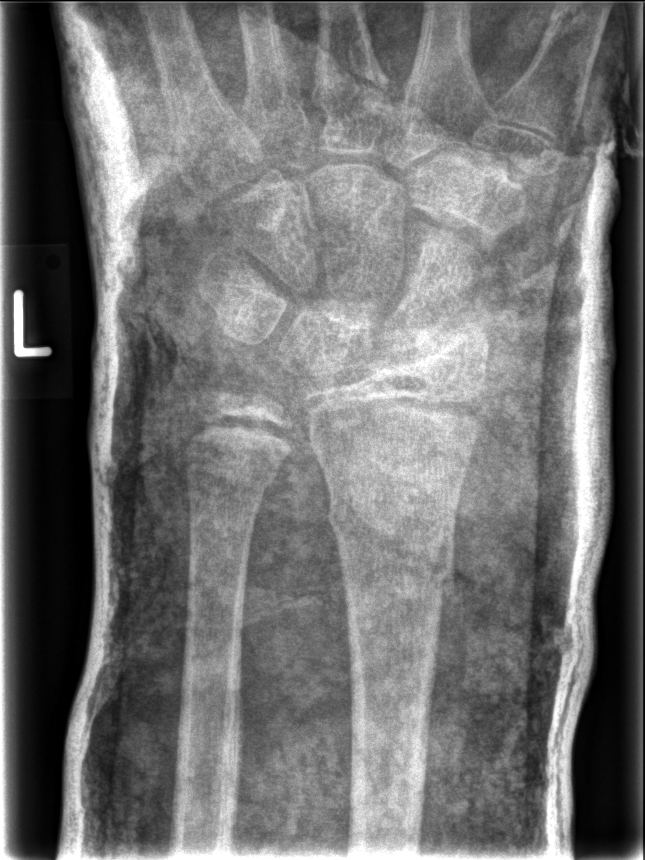
AP projection · L wrist XR · follow-up · cast present · acquired on Siemens · image size 645x860.
FINDINGS: (boxes as x1,y1,x2,y2 (top-left / bottom-right, pixel units)) Bone fractures — bbox(324, 485, 459, 598); bbox(182, 446, 279, 510). Fracture classified AO/OTA 23r-M/3.1; 23u-M/2.1.